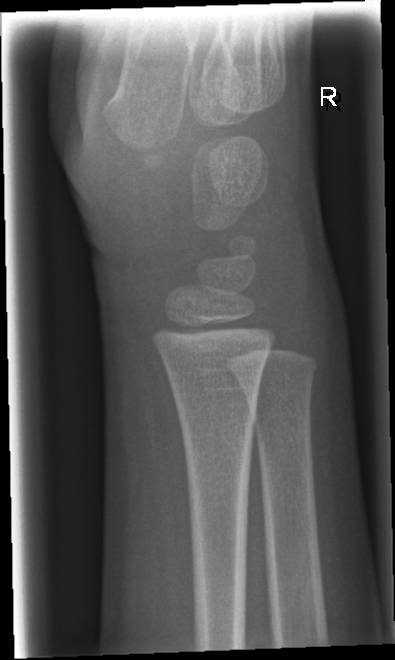
Right wrist pediatric wrist radiograph | lat projection | pediatric patient (male, age 5.4) | Siemens | image width 56.9 mm.
Findings: Fx: none.